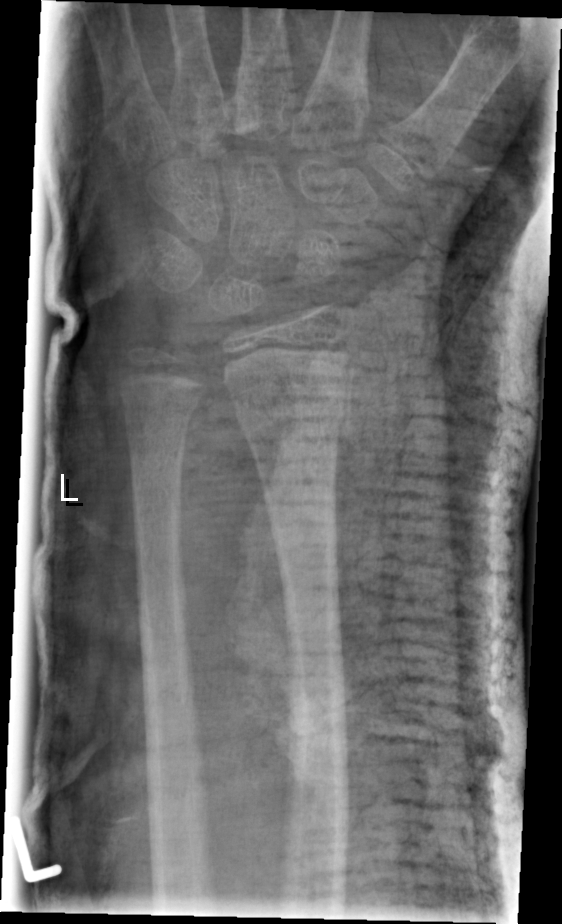 Left wrist X-ray | PA projection | cast present.
Fx identified at bbox(228, 377, 350, 448), bbox(120, 394, 203, 438).